Lateral view; L wrist plain film; acquired on Siemens.
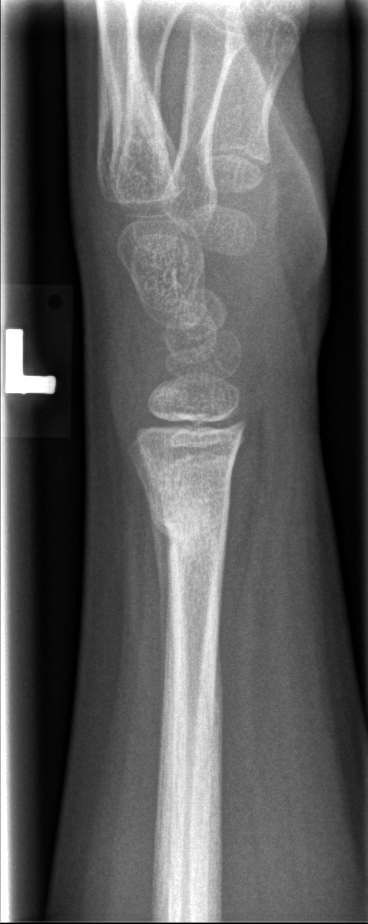

(pixel coordinates, top-left origin, xyxy)
Q: Fracture present?
A: Fracture identified at [x1=147, y1=482, x2=233, y2=561]
Q: Is there osteopenia?
A: Osteopenic
Q: AO code?
A: AO code 23-M/2.1
Q: Is there periosteal reaction?
A: Periosteal reaction identified at [x1=151, y1=506, x2=171, y2=714]